L wrist XR, lat projection, initial study:

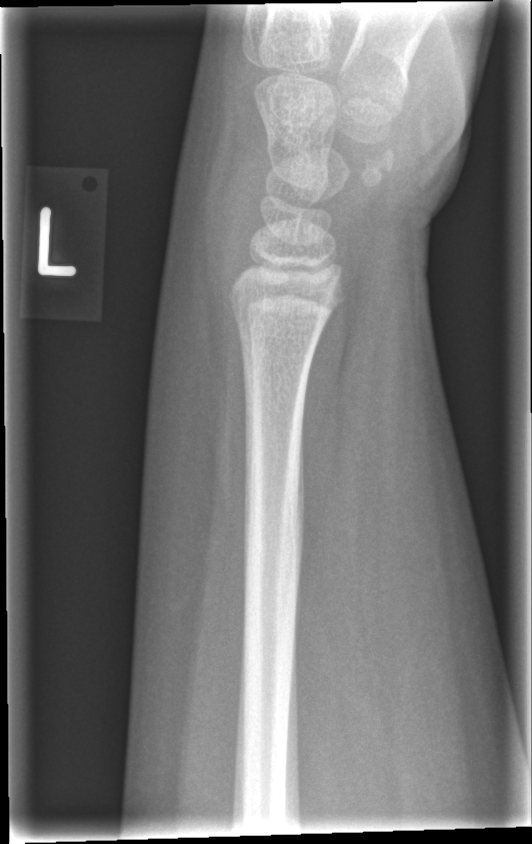 fracture: none labeled